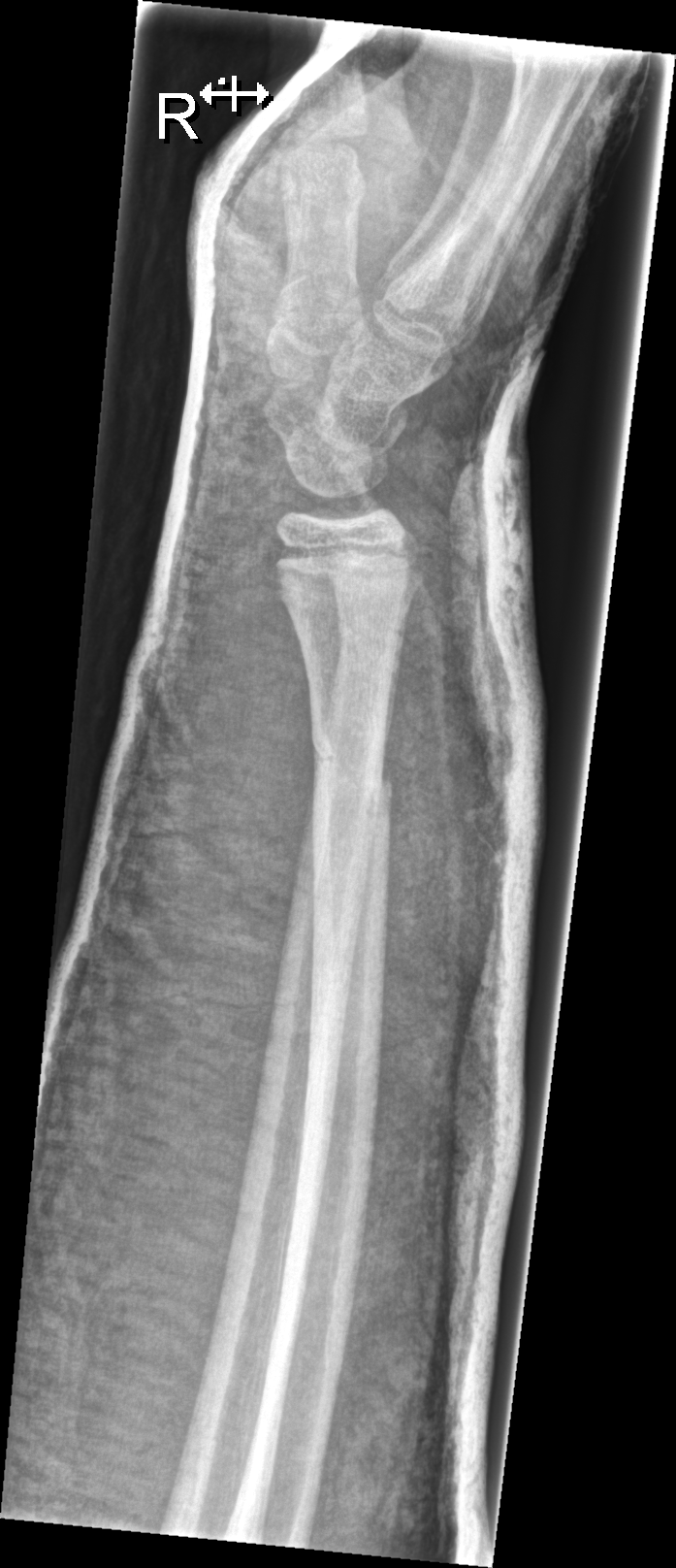

R wrist X-ray; lateral; pediatric patient (girl, age 9.5); imaged through cast.
Findings: (coordinates are [x1, y1, x2, y2] in image pixels) AO code 23r-M/3.1; 23u-M/2.1. Fx — (305, 719, 403, 806).